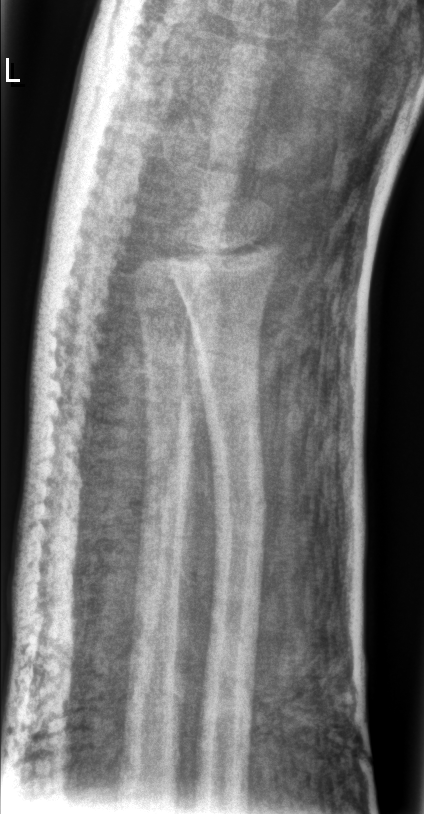 Left wrist plain film · lateral view · pediatric patient (female, age 5.7) · imaged through cast · 61.1 mm image width:
(pixel coordinates, top-left origin, xyxy)
Fx = 1 @ (207, 474, 273, 528)